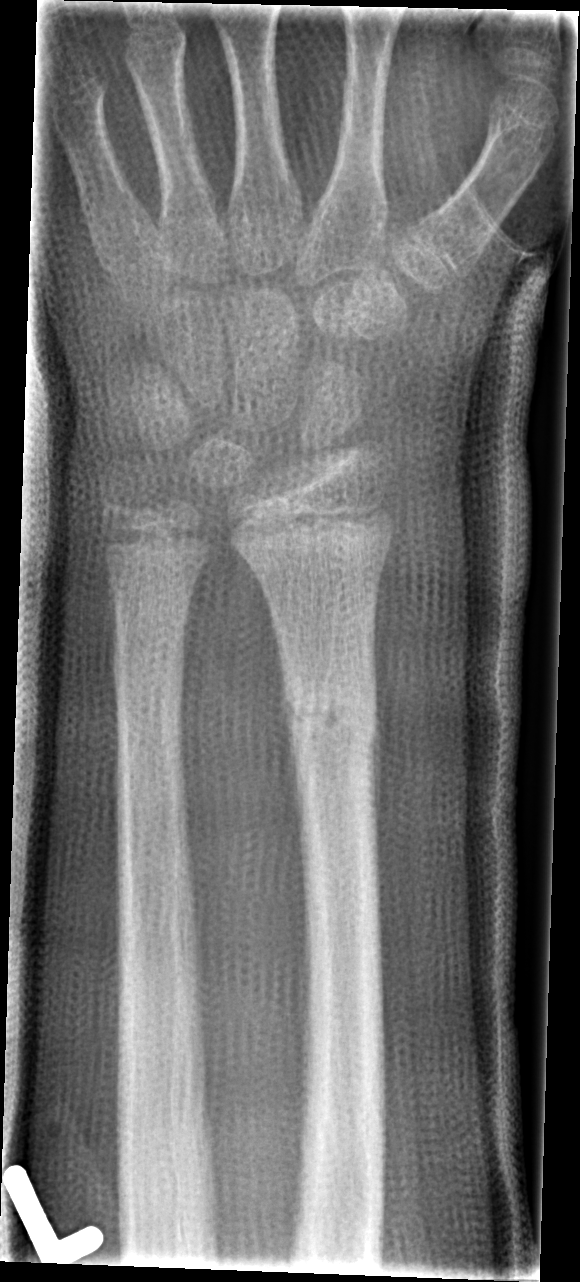 Lt wrist plain film | frontal | boy, 10 yo | subsequent exam | imaged through cast | 83.5 mm image width
Fracture classified AO/OTA 23r-M/3.1; 23u-M/2.1.
Fracture — 277,666,384,786.